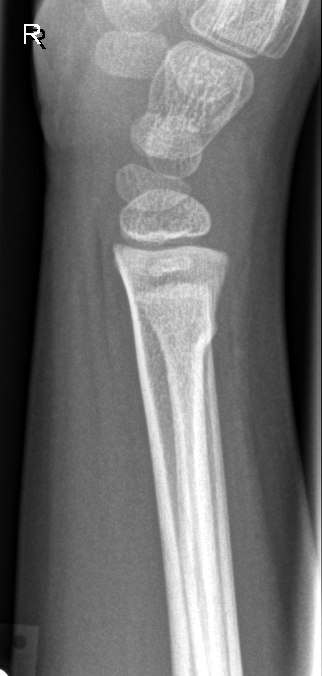

Lat projection | right wrist XR | initial study:
Bounding boxes in image-pixel xyxy. AO/OTA classification: 23r-M/2.1. Fracture — 132,309,220,363.